Posteroanterior | Rt wrist X-ray | pediatric patient (female, age 4.7).

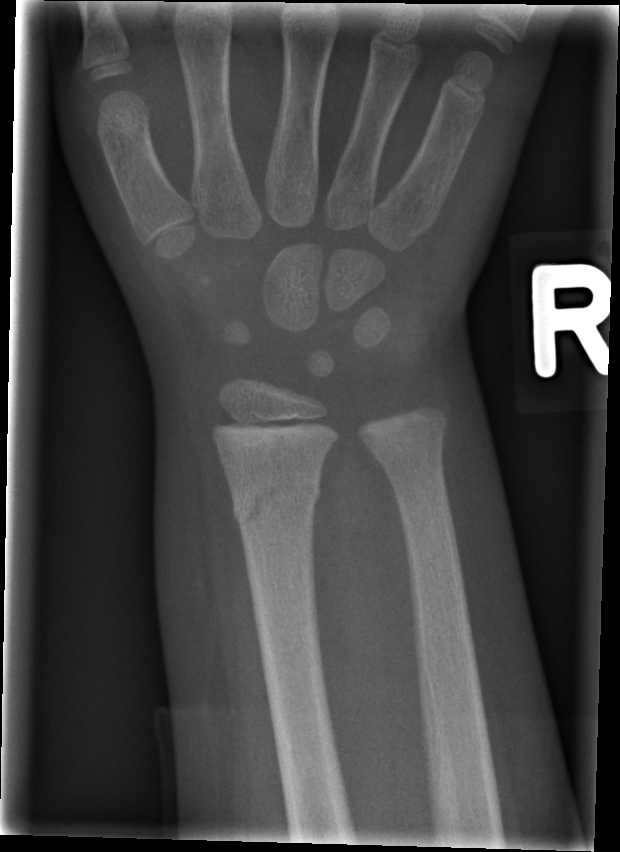

Fx identified at 224,466,326,536; 365,420,449,476.